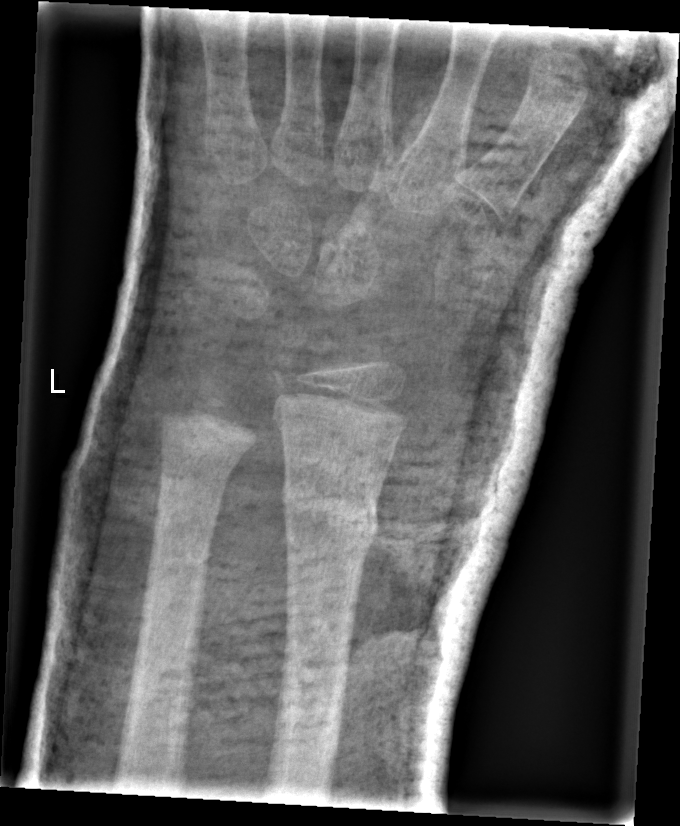 Posteroanterior view, L wrist plain film, pediatric patient (boy, age 5.1), subsequent exam, cast in situ, 97.9 mm image width:
FINDINGS — (coordinates are [x1, y1, x2, y2] in image pixels) Bone fracture identified at [x1=282, y1=474, x2=382, y2=559], [x1=152, y1=424, x2=250, y2=492]. AO/OTA classification: 23-M/2.1.